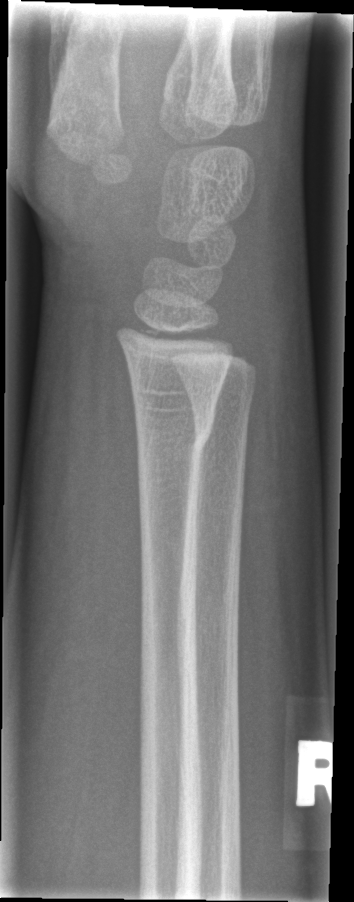

Rt wrist plain film, lateral projection, 354x902
Fx = 1 @ 132 405 218 457